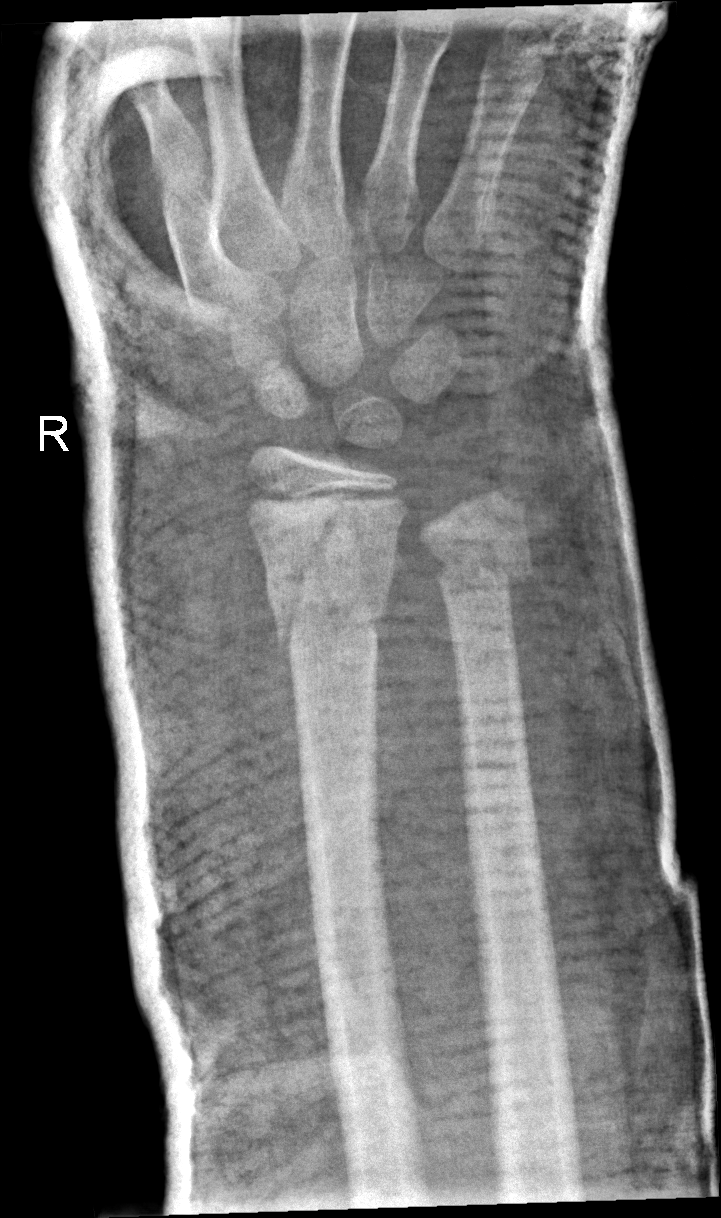 Right wrist plain film; posteroanterior; pediatric patient (girl, age 6); in cast; detector: Siemens; image 103.8 mm wide.
Bounding boxes in image-pixel xyxy. Two fractures at (254, 501, 400, 655), (430, 537, 538, 595).